Posteroanterior view, left wrist plain radiograph of the wrist:

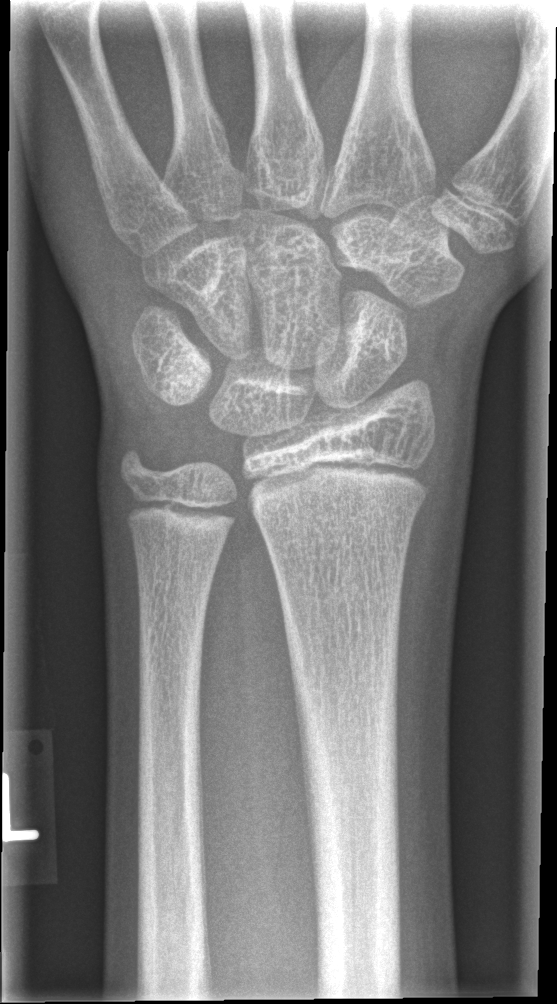

bone fracture = present but not clearly seen in this view
AO classification = 23r-M/2.1